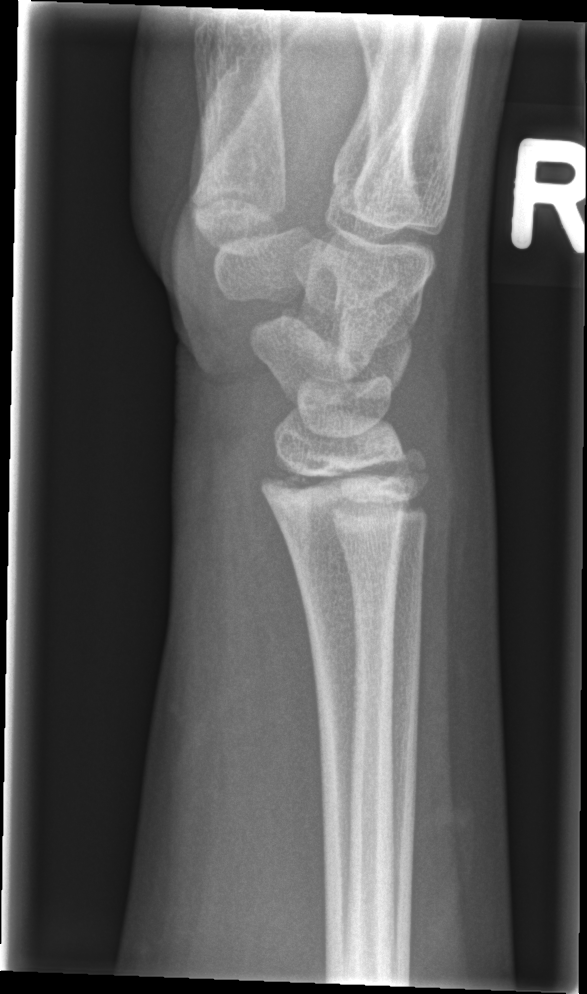

R plain radiograph of the wrist · lateral view
(pixel coordinates, top-left origin, xyxy)
Q: AO code?
A: AO/OTA classification: 23r-E/1; 23u-E/7
Q: Is there a fracture?
A: Two Fx at [254, 451, 420, 510], [394, 443, 436, 487]